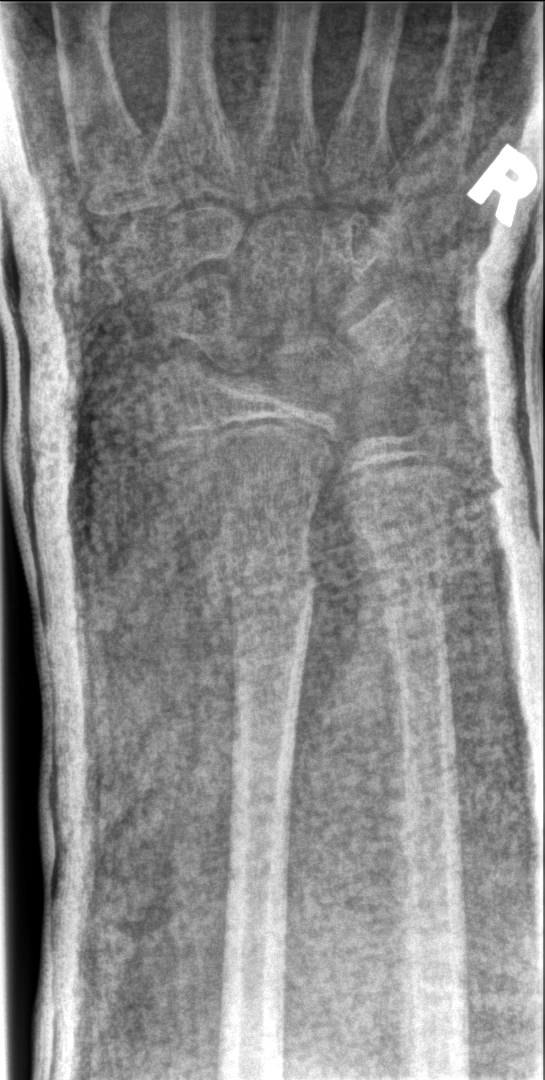

PA view · right wrist plain film · pediatric patient (girl, age 12.4) · imaged through cast.
Coordinates are [x1, y1, x2, y2] in image pixels.
Bone fracture: [x1=195, y1=542, x2=319, y2=641].
Fracture classified AO/OTA 23r-M/3.1.